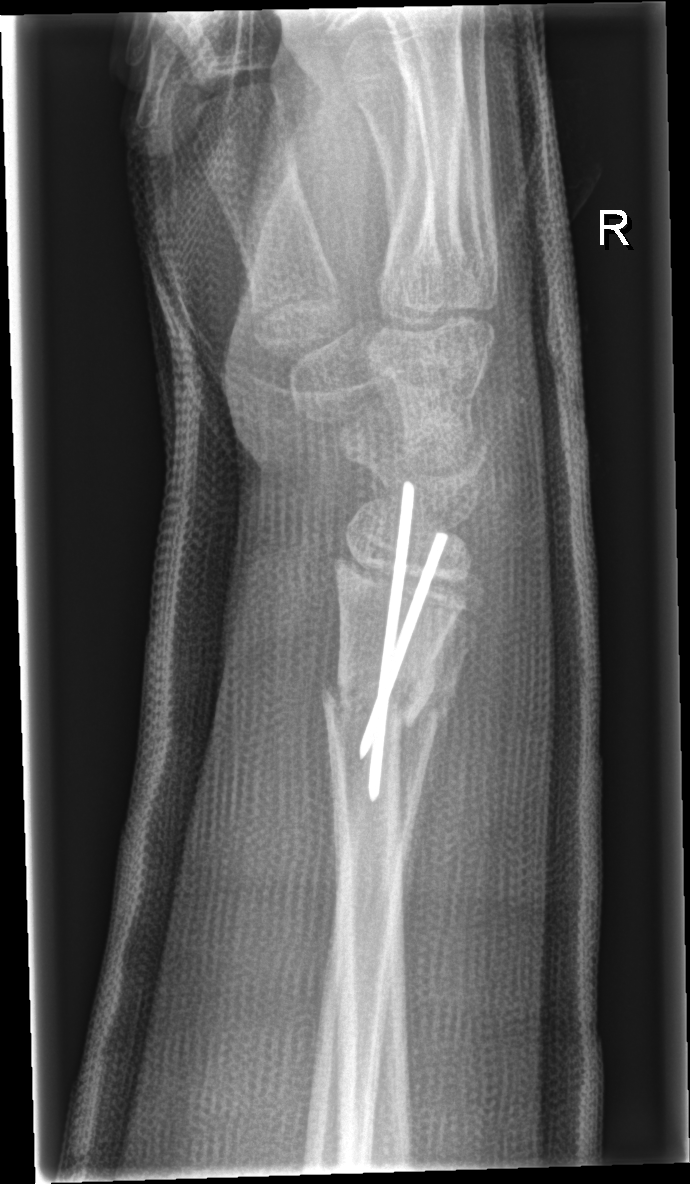

Lat; Rt wrist X-ray; cast in situ; detector: Siemens:
Bone fracture identified at (left=319, top=668, right=434, bottom=736). Metallic hardware: (left=356, top=476, right=448, bottom=800). AO code 23-M/3.1.